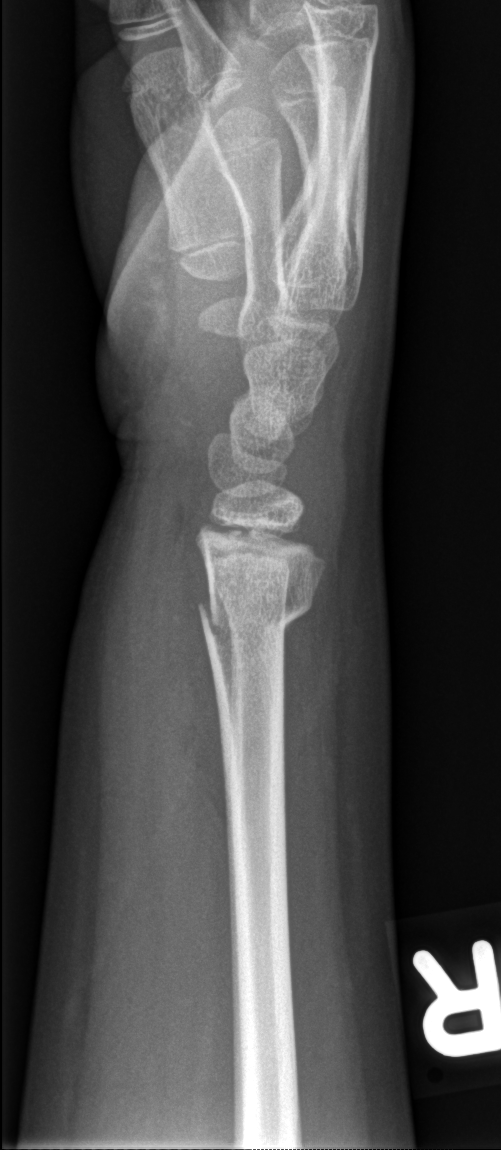 Right pediatric wrist radiograph, lateral, presentation radiograph.
Positive pronator fat-pad sign = 1 @ bbox(150, 479, 237, 857)
Bone fracture = 1 @ bbox(194, 576, 320, 645)